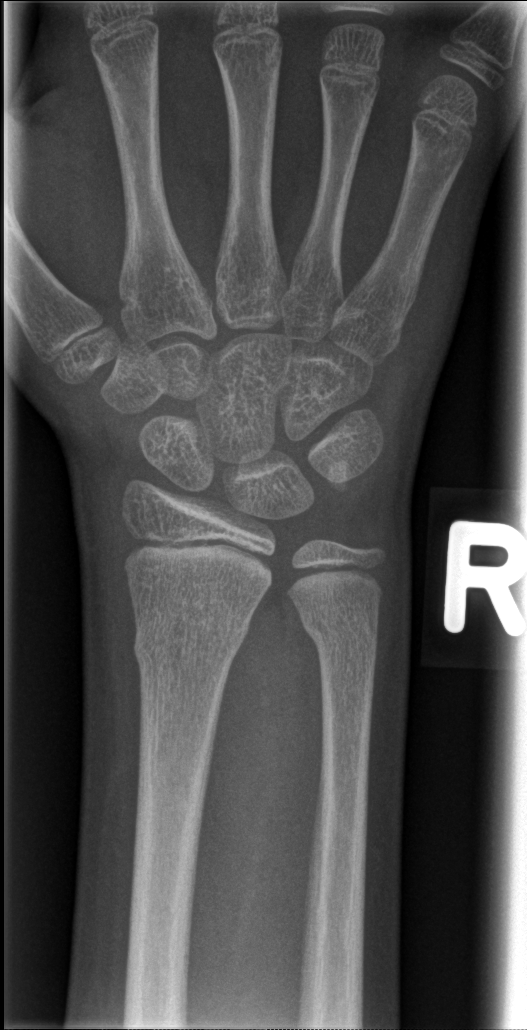

AP view, right wrist plain radiograph of the wrist, pediatric patient (girl, age 10.4), 527 by 1030 pixels
- Fracture identified at 128 612 254 677
  298 605 380 657.
- AO/OTA classification: 23r-M/3.1; 23u-M/2.1.